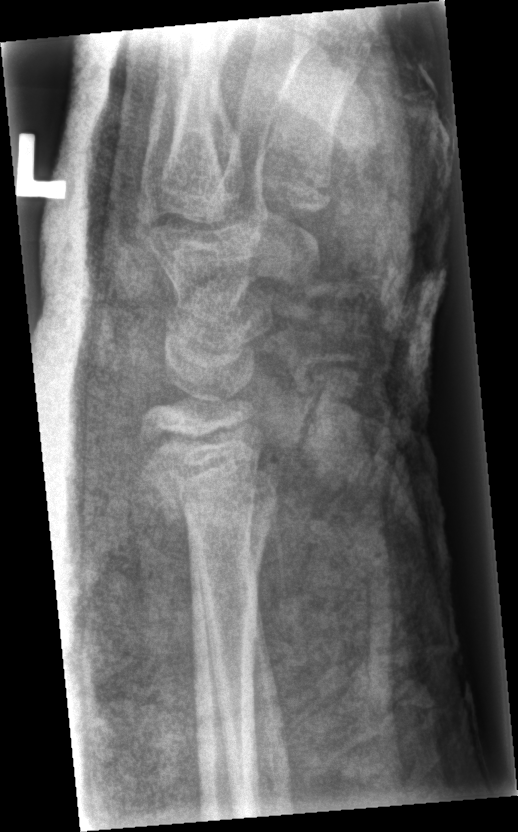
Lateral view, Lt wrist radiograph, cast in situ, Siemens:
{
  "_coords": "boxes as x1,y1,x2,y2 (top-left / bottom-right, pixel units)",
  "ao": "23r-M/3.1; 23u-M/2.1; 23u-E/7",
  "fracture": "[x1=142, y1=436, x2=282, y2=526]"
}